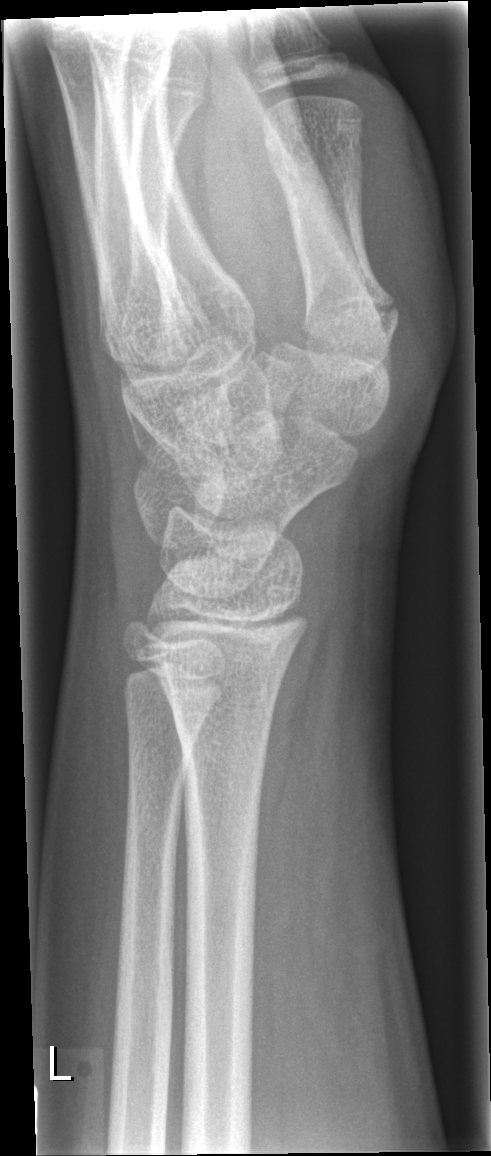 Lateral projection | L wrist radiograph | presentation radiograph | equivocal findings | image 70.7 mm wide:
No Fx annotated.